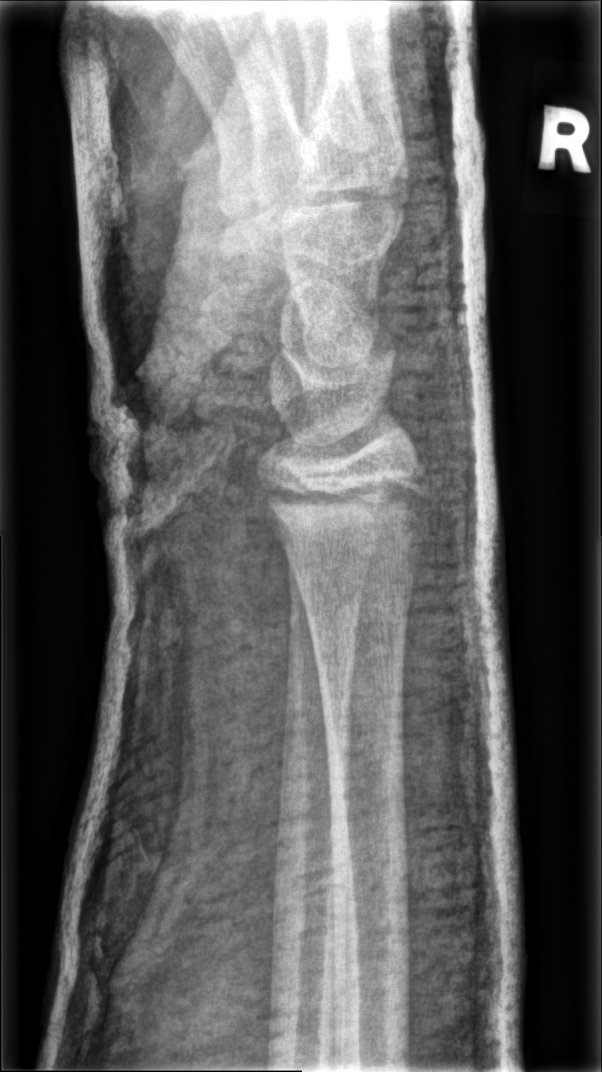 R pediatric wrist radiograph · lateral projection · 13.8-year-old male · cast in situ.
Bounding boxes in image-pixel xyxy.
One bone fracture at (262, 465, 432, 545).
AO/OTA classification: 23r-E/2.1; 23u-E/7.